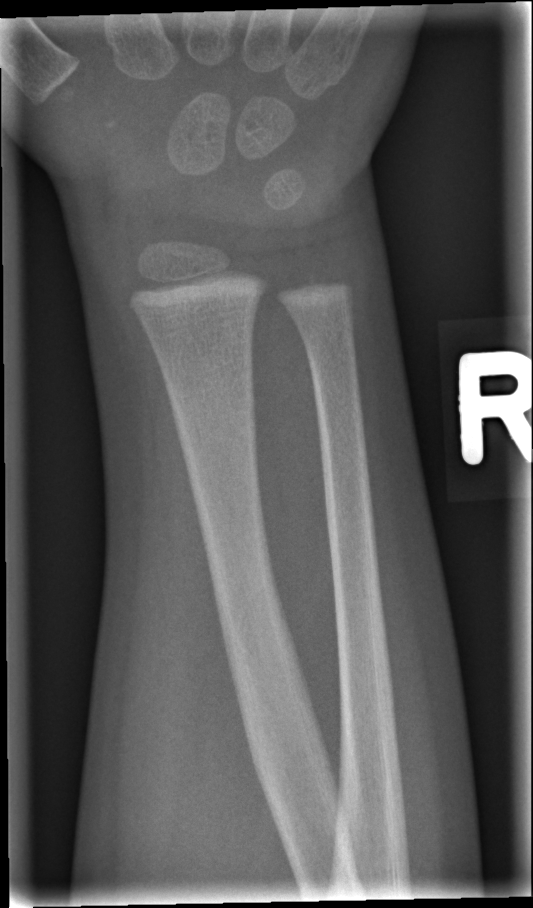

R wrist radiograph; AP; male, 2.5 yo; 76.8 mm image width; image size 533x908 —
Findings: No fracture bounding box.